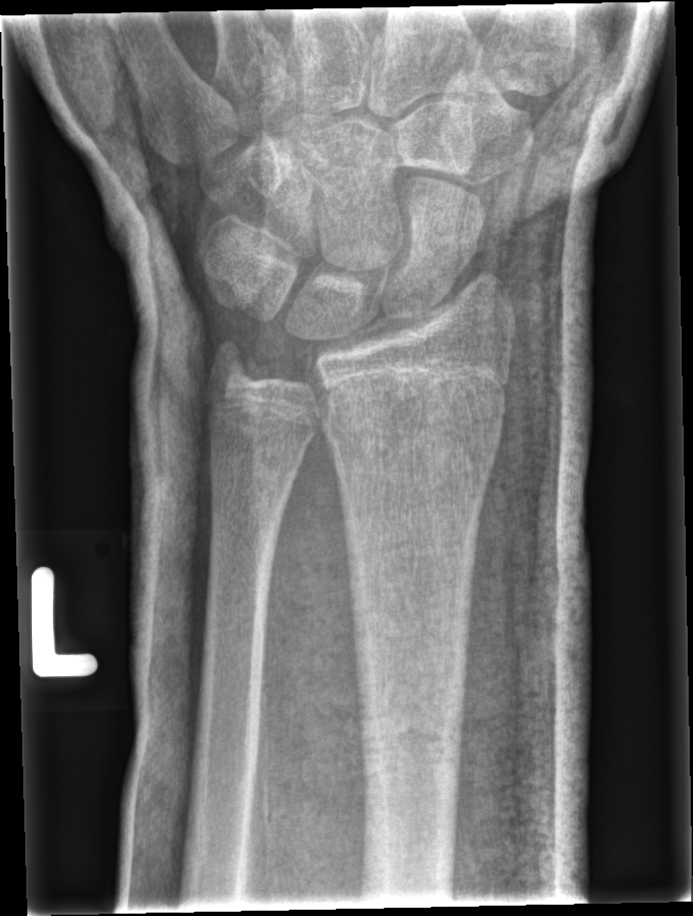 Left wrist XR, AP view, in cast, 693 x 916 px
FINDINGS — (boxes as x1,y1,x2,y2 (top-left / bottom-right, pixel units)) Fracture — (315, 394, 506, 476). AO code 23r-M/3.1.